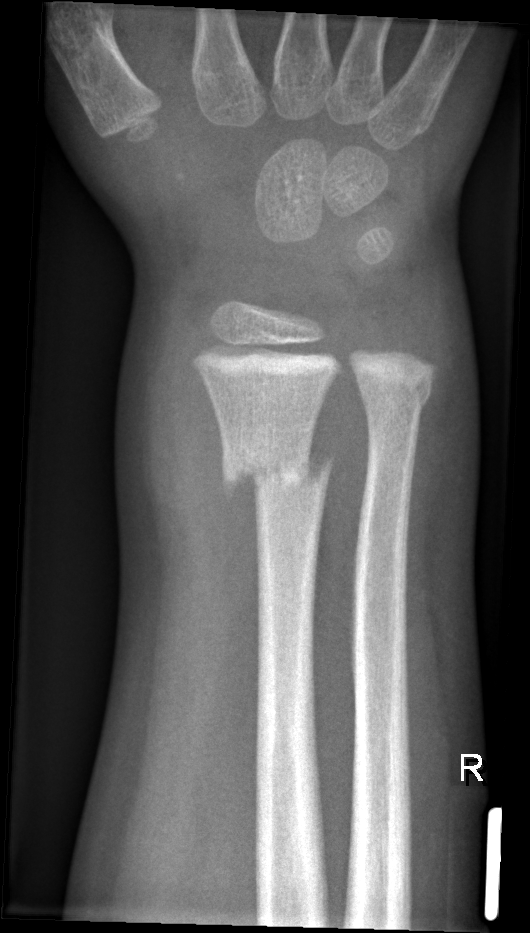
PA, right wrist X-ray.
Pixel coordinates, top-left origin, xyxy. Two Fx at 219 431 334 508
  354 360 438 420. Fracture classified AO/OTA 23r-M/3.1; 23u-M/2.1.